AP view | left wrist X-ray | subsequent exam:
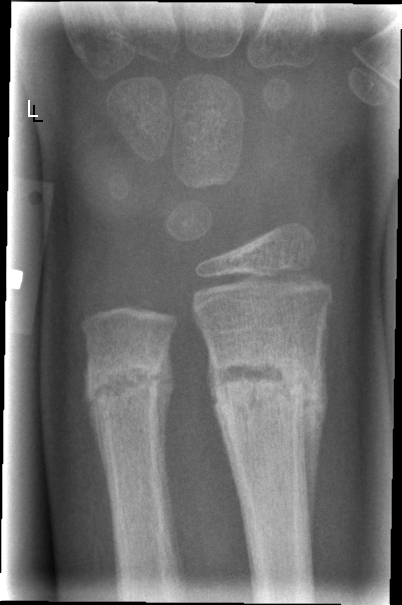
(pixel coordinates, top-left origin, xyxy)
Osteopenia = present
Periosteal new bone = (left=302, top=304, right=330, bottom=550) (left=158, top=337, right=184, bottom=586) (left=82, top=355, right=109, bottom=476) (left=206, top=347, right=232, bottom=467)
AO code = 23-M/3.1
Fracture = (left=203, top=342, right=317, bottom=435) (left=80, top=355, right=163, bottom=417)